Right wrist XR, lat, girl, 13 yo.

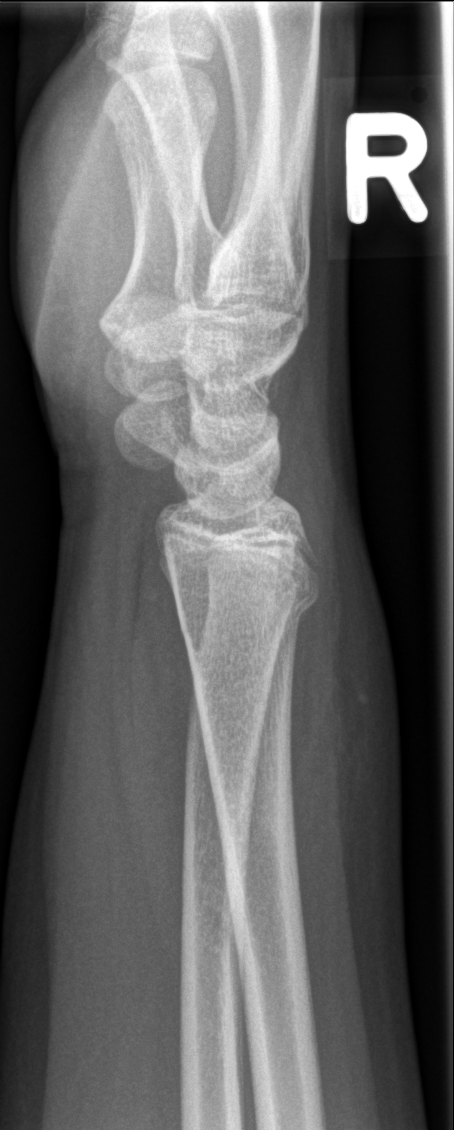

- Pixel coordinates, top-left origin, xyxy.
- Fracture — bbox(170, 553, 325, 644).
- Pronator quadratus fat-pad sign identified at bbox(102, 526, 195, 997).
- AO/OTA classification: 23r-M/2.1; 23u-E/7.